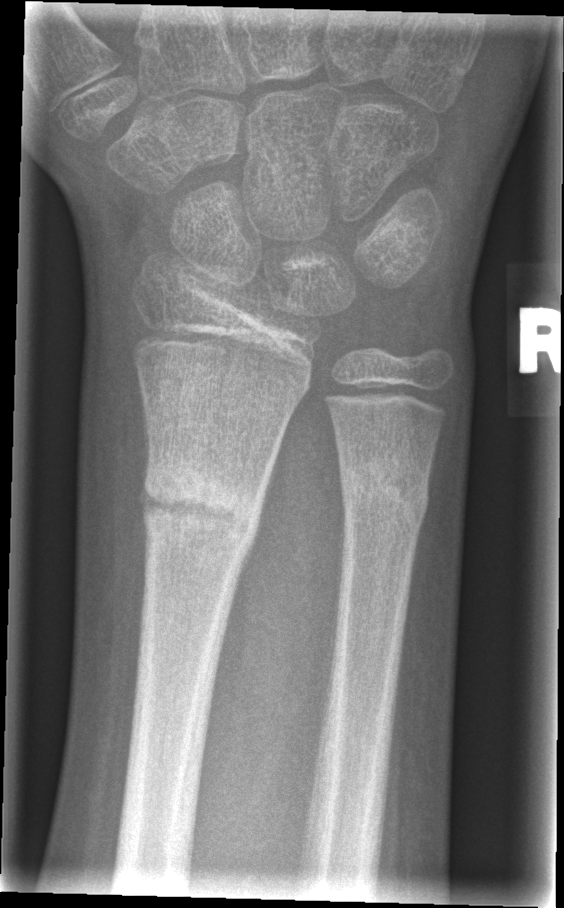 Frontal, right wrist plain film
Fracture identified at (left=138, top=460, right=264, bottom=552) (left=333, top=449, right=433, bottom=541).
AO/OTA classification: 23-M/2.1.